Posteroanterior; Lt wrist X-ray; 13.5-year-old boy; cast present
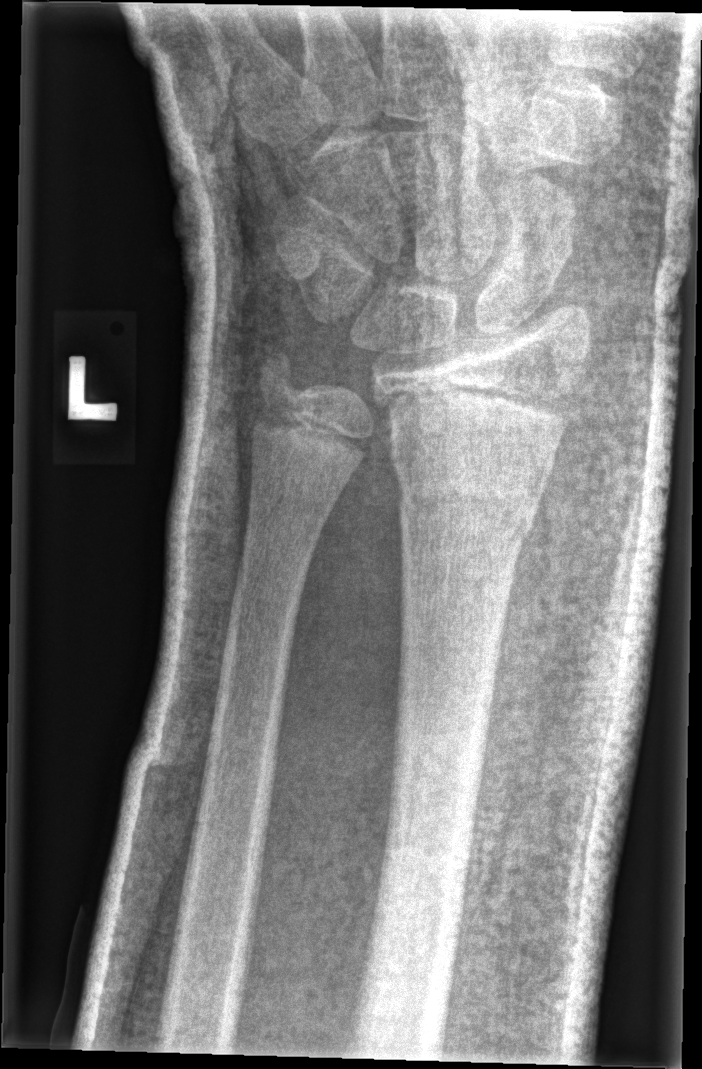

Bounding boxes in image-pixel xyxy.
Fracture: (left=392, top=460, right=546, bottom=551) (left=246, top=340, right=311, bottom=405).
AO code 23r-M/3.1; 23u-E/7.